Lt wrist plain film; lateral view; age 7.8 y, girl; subsequent exam; detector: Siemens.

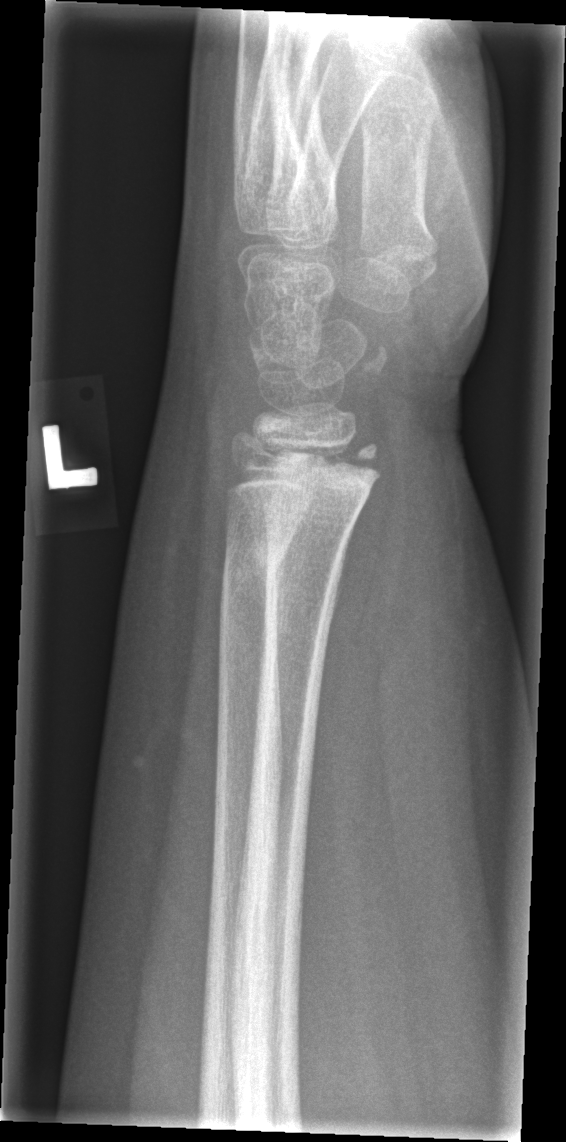 - AO/OTA classification: 23r-E/2.1; 23u-M/2.1.
- Bone fracture identified at (left=236, top=434, right=386, bottom=530), (left=218, top=528, right=292, bottom=601).